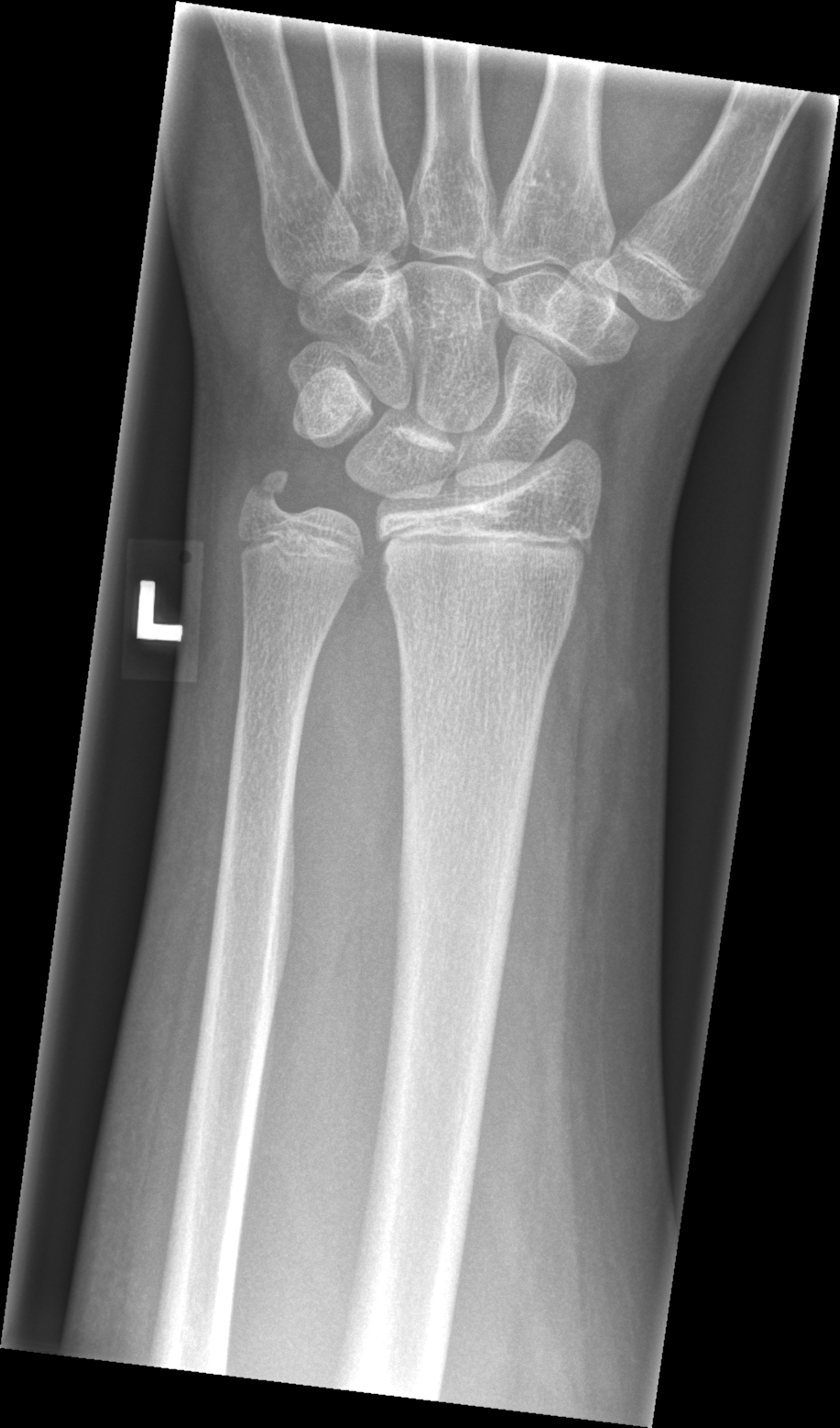

Frontal view, Lt wrist plain film, age 14.7 y, male, detector: Siemens, image size 840x1428.
ao: 23u-E/7
fracture: (left=235, top=461, right=297, bottom=522)